Lat view, L pediatric wrist radiograph, presentation radiograph —

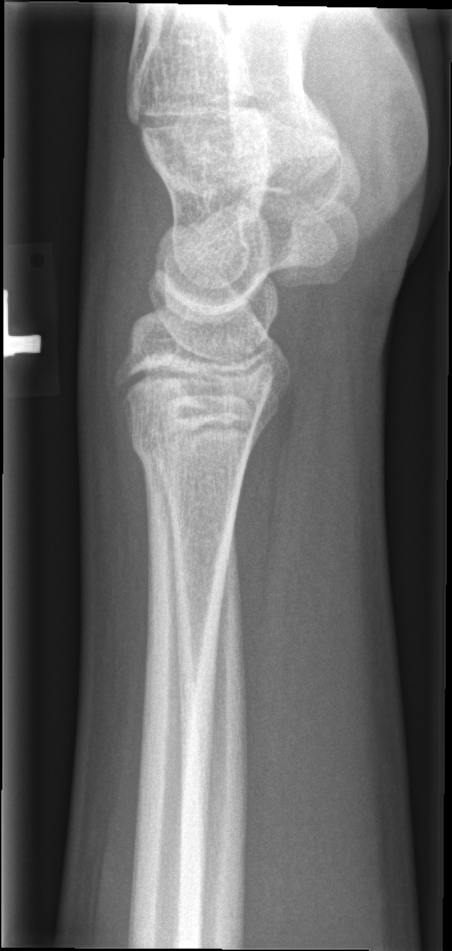 (boxes as x1,y1,x2,y2 (top-left / bottom-right, pixel units))
Q: Any fracture seen?
A: Bone fracture identified at [x1=124, y1=403, x2=260, y2=477]